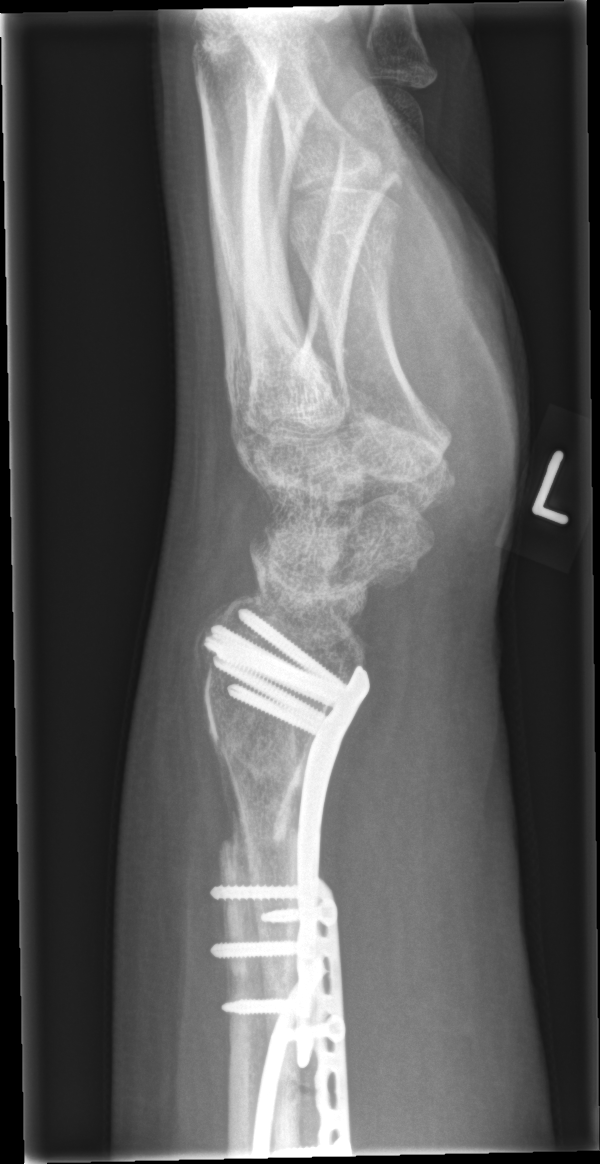

Lat view; left wrist radiograph; pediatric patient (girl, age 17.3)
fracture = 1 @ <207,739>-<305,859>
metallic implant = 1 @ <203,607>-<370,1157>
osteopenia = present